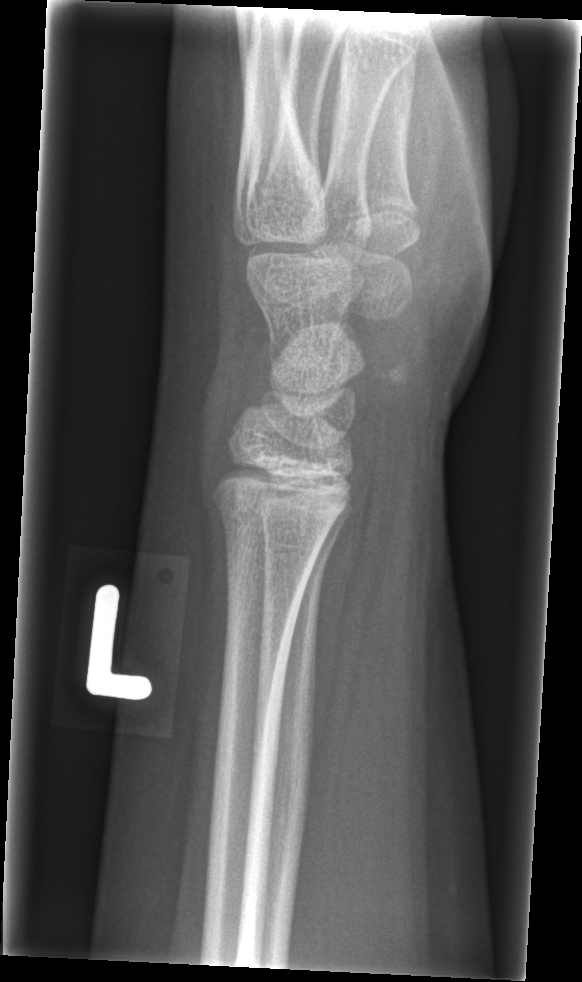

Lateral; Lt wrist X-ray; boy, 10.6 yo; initial study; 582 x 982 px:
* Bounding boxes in image-pixel xyxy.
* Bone fracture: bbox(207, 484, 350, 540).